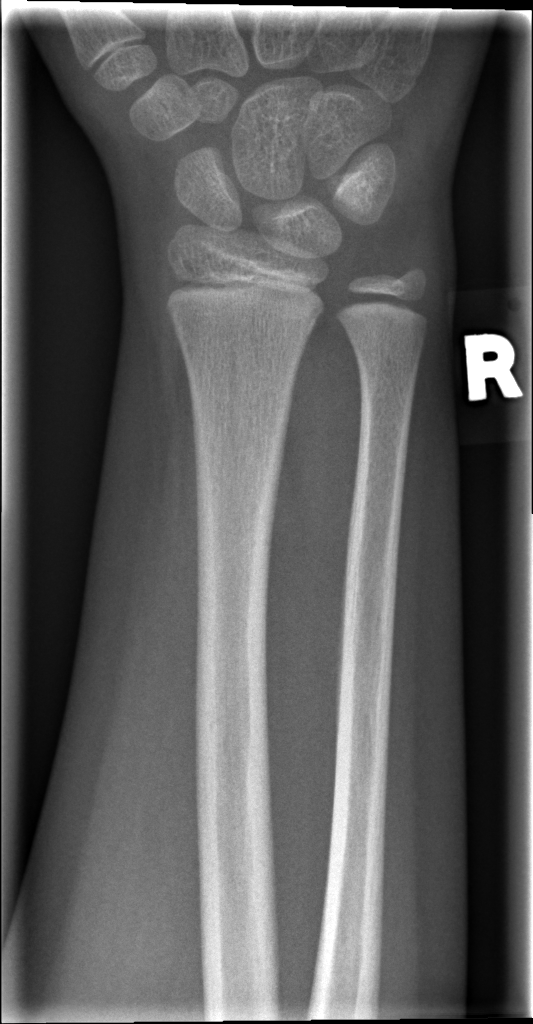
PA projection | right wrist radiograph | initial study | 533 x 1024 px
No Fx annotated.